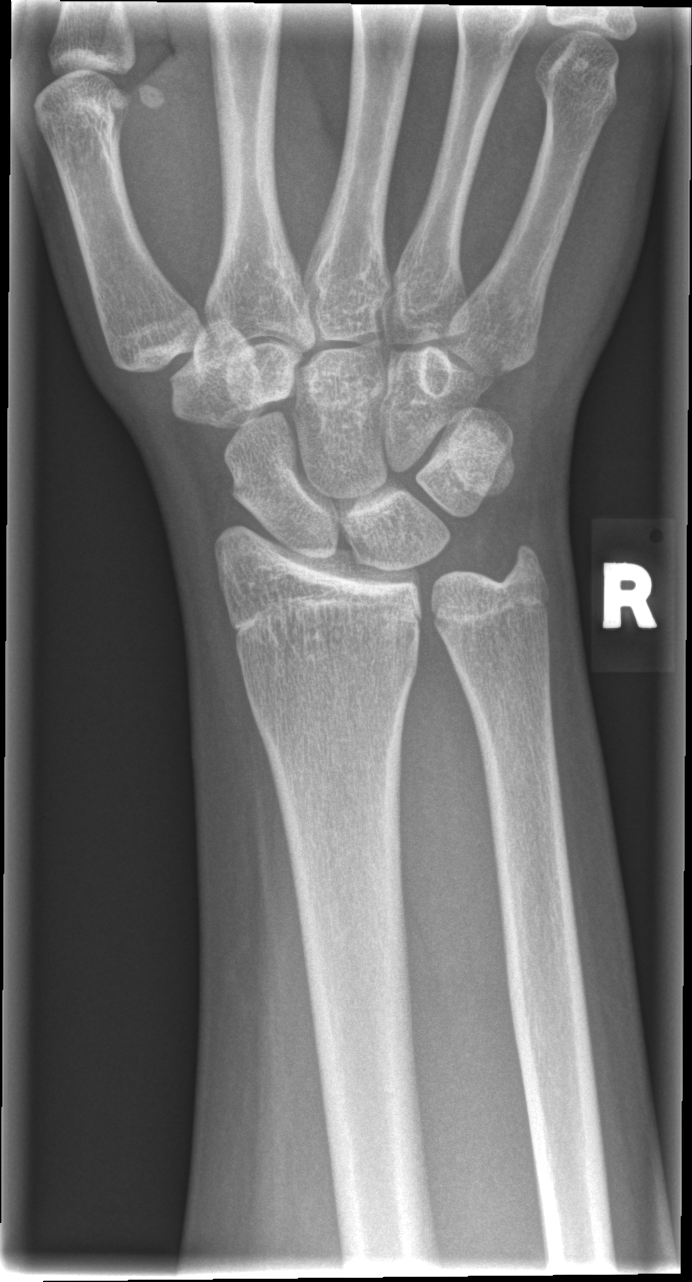 AP projection, R plain radiograph of the wrist, Siemens —
FINDINGS: Fracture: none labeled.